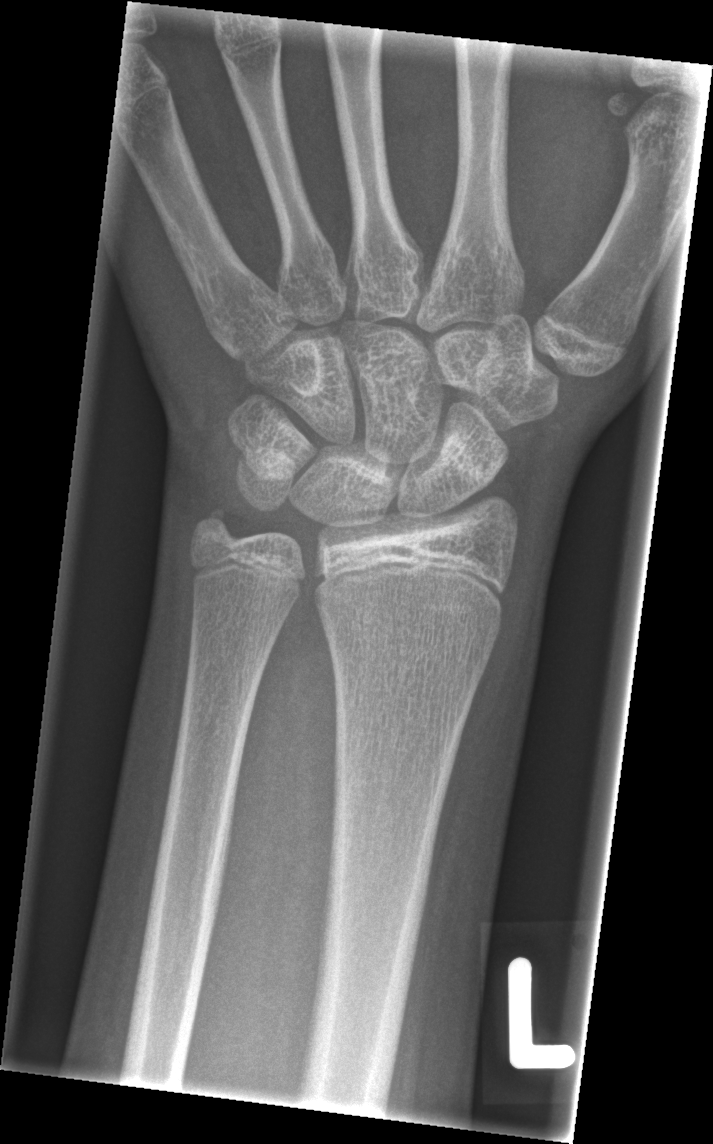

PA, left wrist X-ray, female, 13.9 yo, initial study.
One bone fracture at (left=183, top=496, right=247, bottom=559).